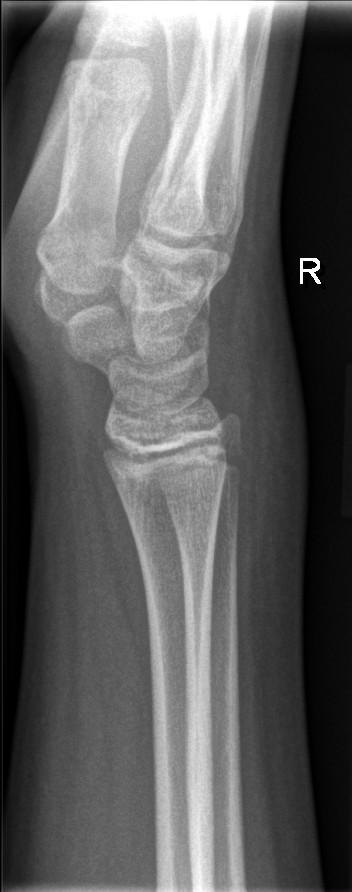 Lateral view; R wrist plain film; 11.4y F; presentation radiograph; acquired on Siemens —
FINDINGS — Soft tissue abnormality: [212, 286, 316, 604]. Fx: none.